Right plain radiograph of the wrist; lateral view:
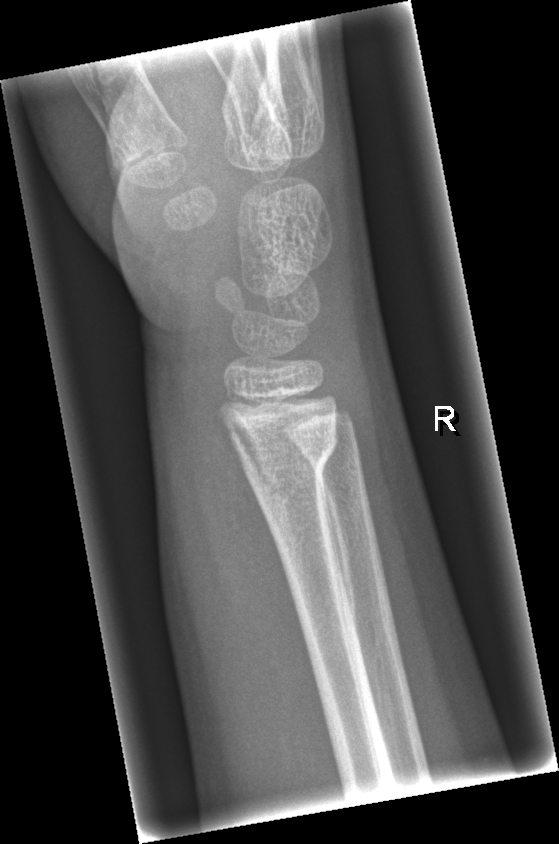 • Bone fracture identified at 242 428 341 509.